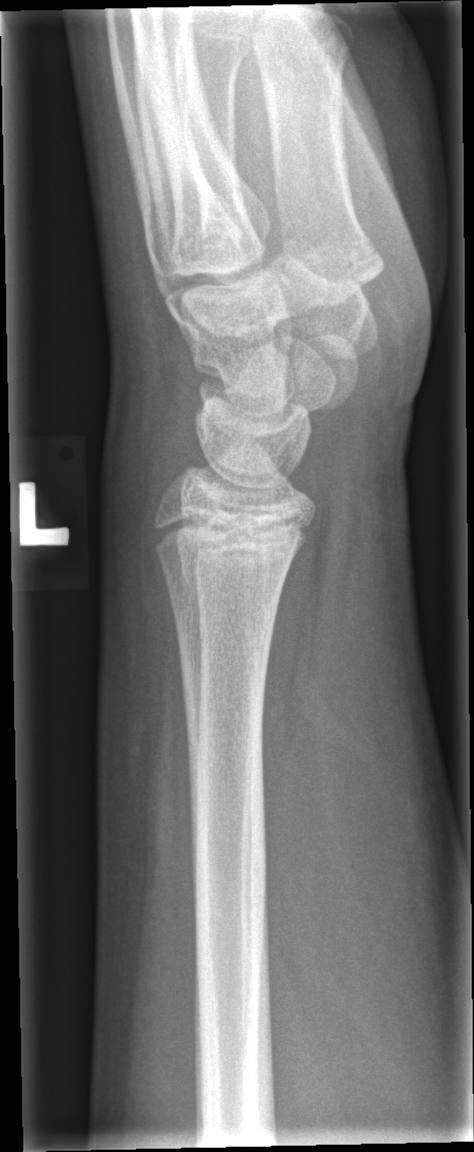
Lat projection; L pediatric wrist radiograph; 11.9y F.
Fracture: present but not clearly seen in this view. Fracture classified AO/OTA 72B(b).